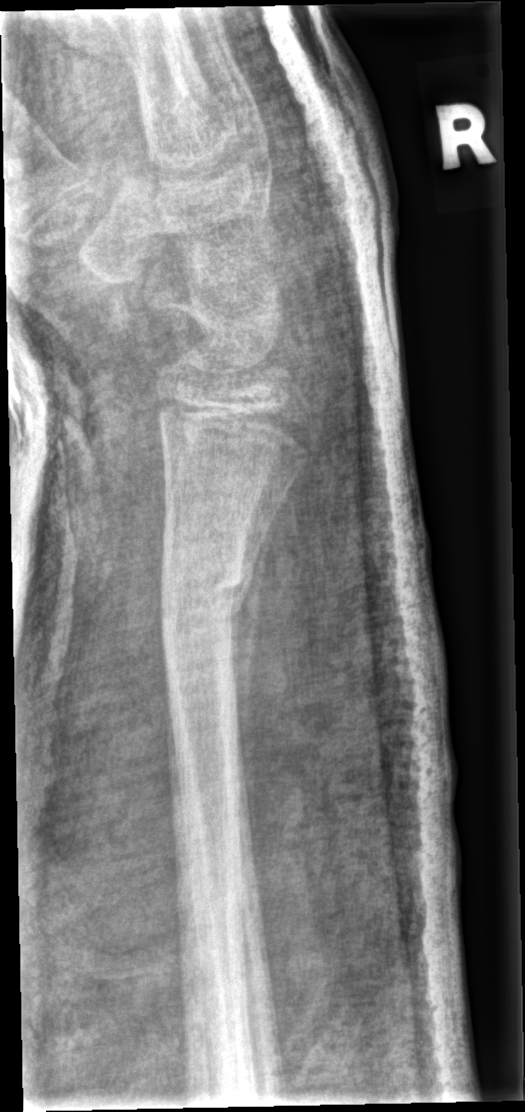

Wrist X-ray, lateral view, detector: Siemens
{"_coords": "bounding boxes in image-pixel xyxy", "periostealreaction": "1 @ (left=225, top=490, right=287, bottom=853)", "ao": "23-M/2.1; 23u-E/7", "fracture": "(left=156, top=548, right=254, bottom=636)"}